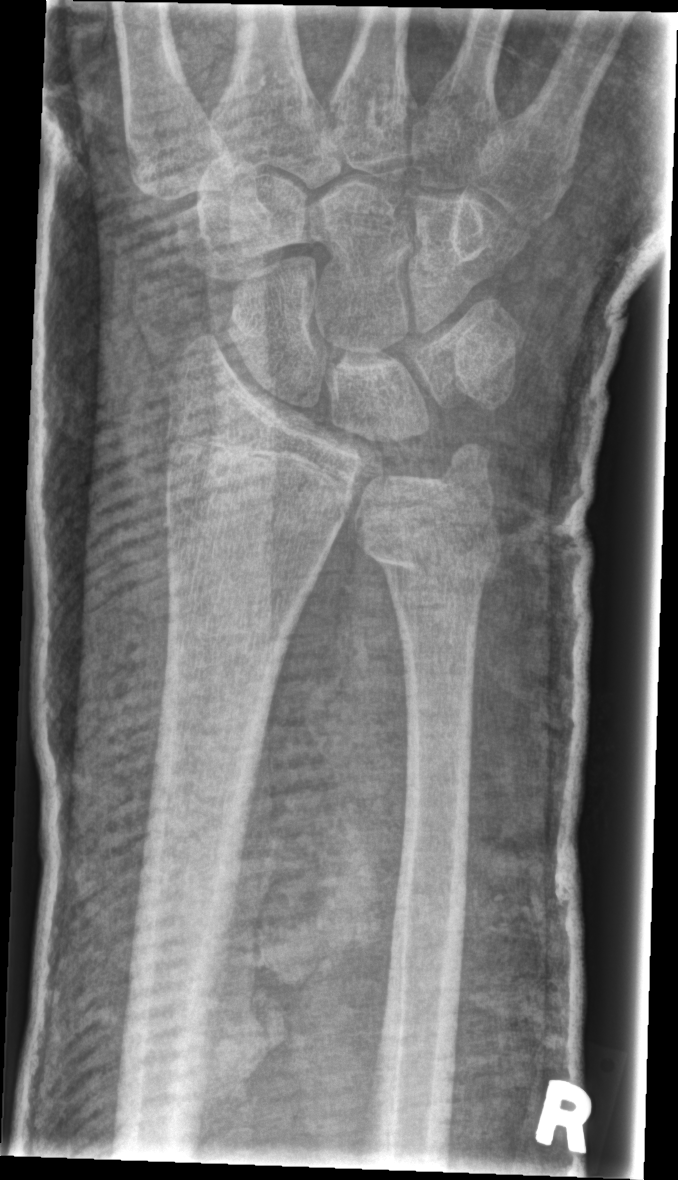

PA/AP projection · R wrist X-ray · follow-up study · cast in situ.
* AO/OTA classification: 23-M/3.1.
* Fractures — 159 434 351 532
  353 490 506 591.